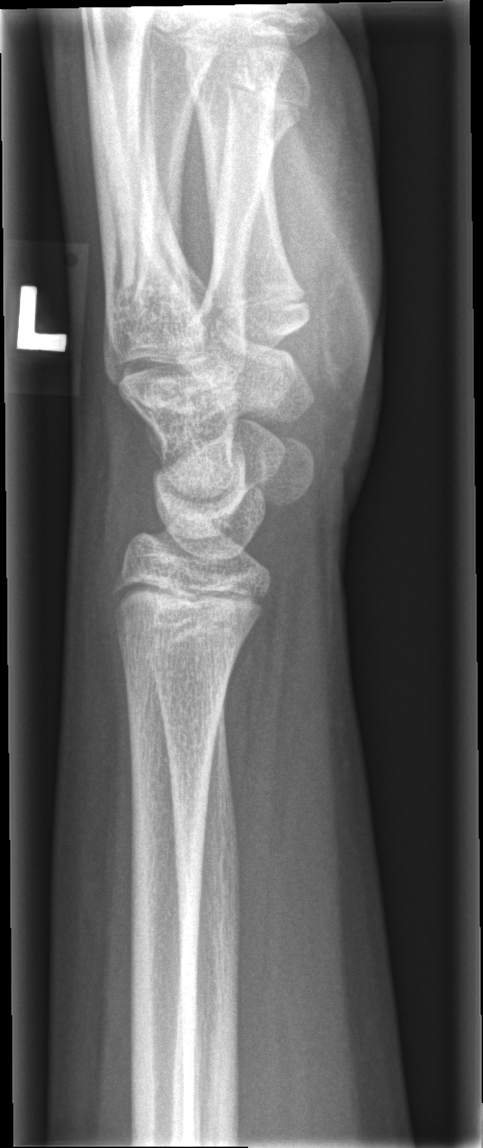 Left wrist plain radiograph of the wrist, lat view, pediatric patient (girl, age 11.4):
No fracture annotation.